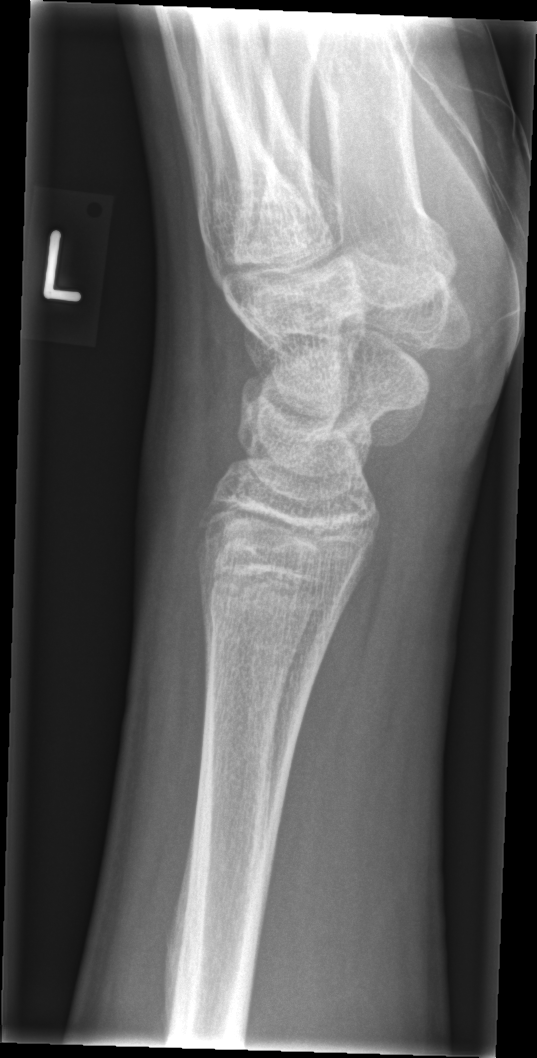

Left wrist XR; lat view; age 15.1 y, boy:
Findings: (bounding boxes in image-pixel xyxy) No Fx annotated. Bone variant: 155,856,270,1028.